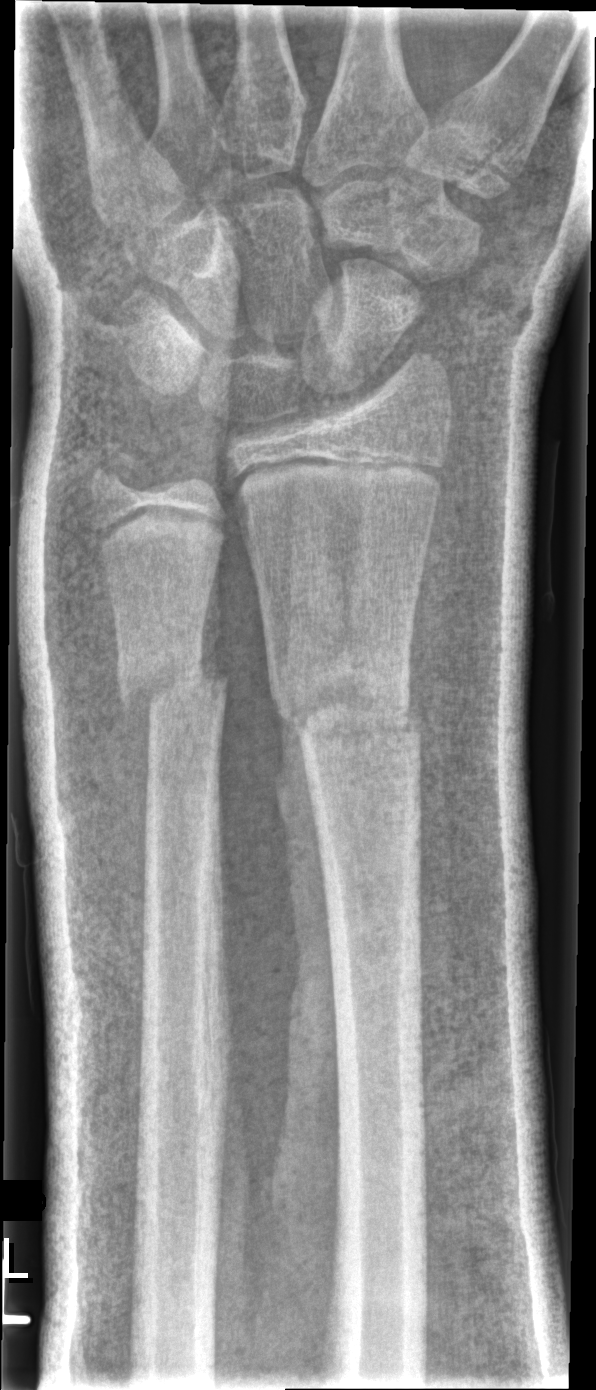
PA projection; L pediatric wrist radiograph; pediatric patient (boy, age 15.3); follow-up study; cast in situ —
Findings: AO/OTA classification: 23-M/3.1; 23u-E/7. Fracture: <268,664>-<425,761>; <116,648>-<231,730>; <86,442>-<149,514>.